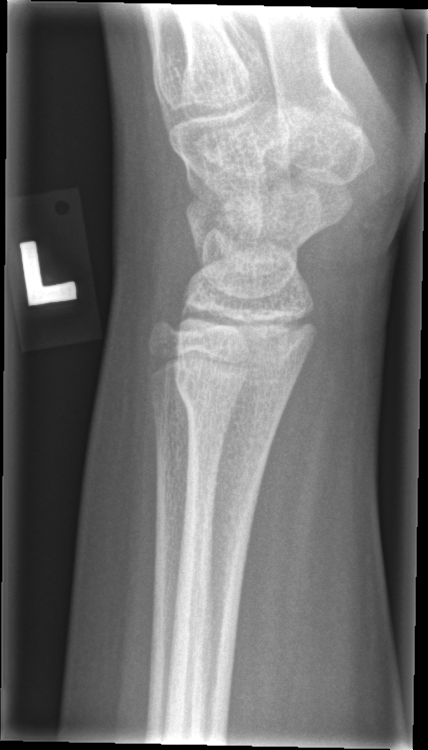 Lateral projection, L wrist XR, female, 12.5 yo, Siemens
{"ao": "23r-M/2.1", "fracture": "1 @ bbox(171, 351, 289, 429)"}